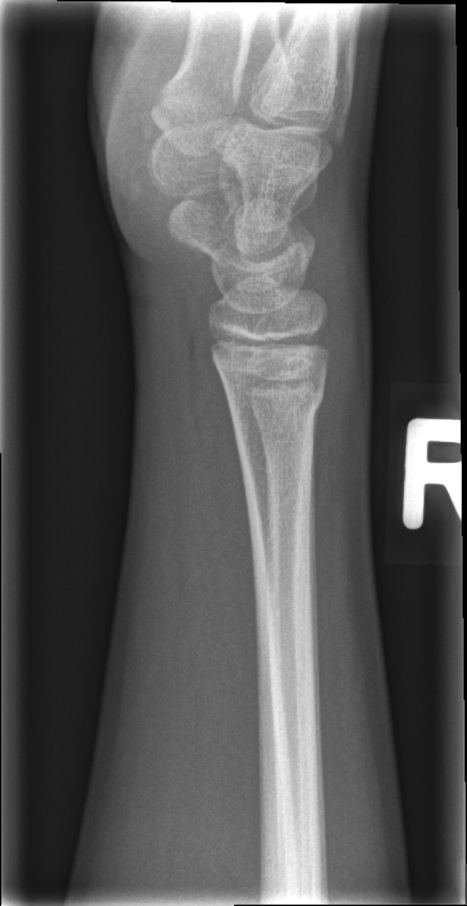
Right wrist plain radiograph of the wrist | lat view | pediatric patient (girl, age 9.6) | acquired on Siemens —
AO classification: 23r-M/2.1
Fx: 221,378,329,424